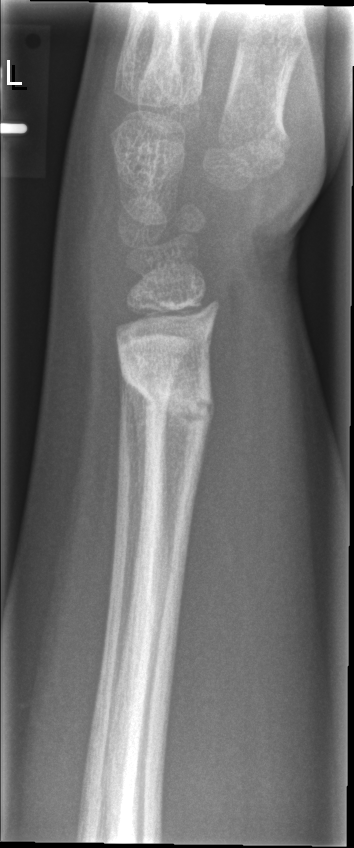

Lat view | Lt plain radiograph of the wrist | 6.5y F | acquired on Siemens.
Findings: Osteopenic. Periosteal reaction — <123,373>-<150,537>. Bone fracture: <119,348>-<218,442>.